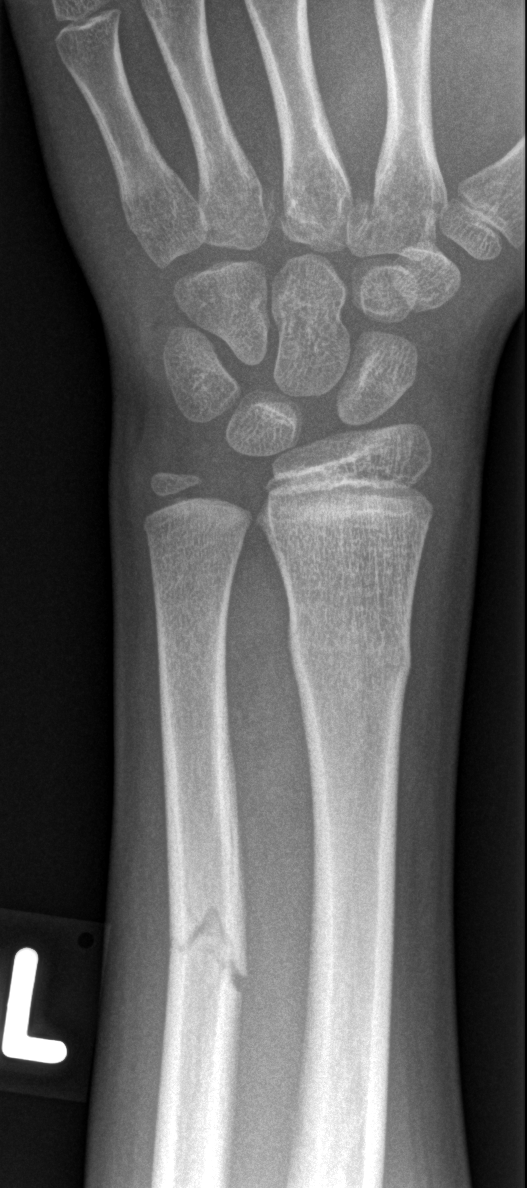
AP projection | Lt wrist X-ray | 10.8y M | 527 x 1188 px —
Findings: Fractures — bbox(159, 889, 252, 1015); bbox(285, 611, 414, 690).